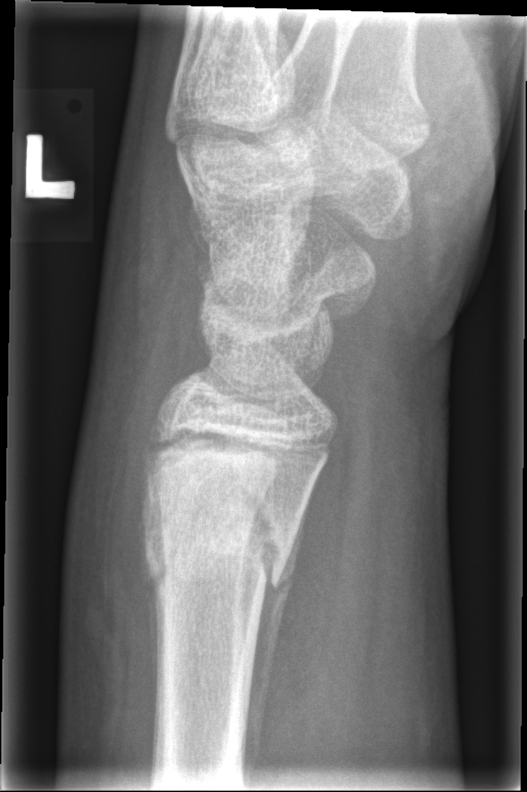

Lt wrist radiograph; lateral view; pediatric patient (boy, age 14.3); detector: Siemens; 75.9 mm image width; 527 by 792 pixels.
Boxes as x1,y1,x2,y2 (top-left / bottom-right, pixel units). Fracture classified AO/OTA 23r-M/3.1; 23u-E/2.1. Bone fracture — 137 477 294 607. Osteopenia. Periosteal new bone — 239 475 314 786
  144 538 161 703.